Left wrist plain film · lat view.

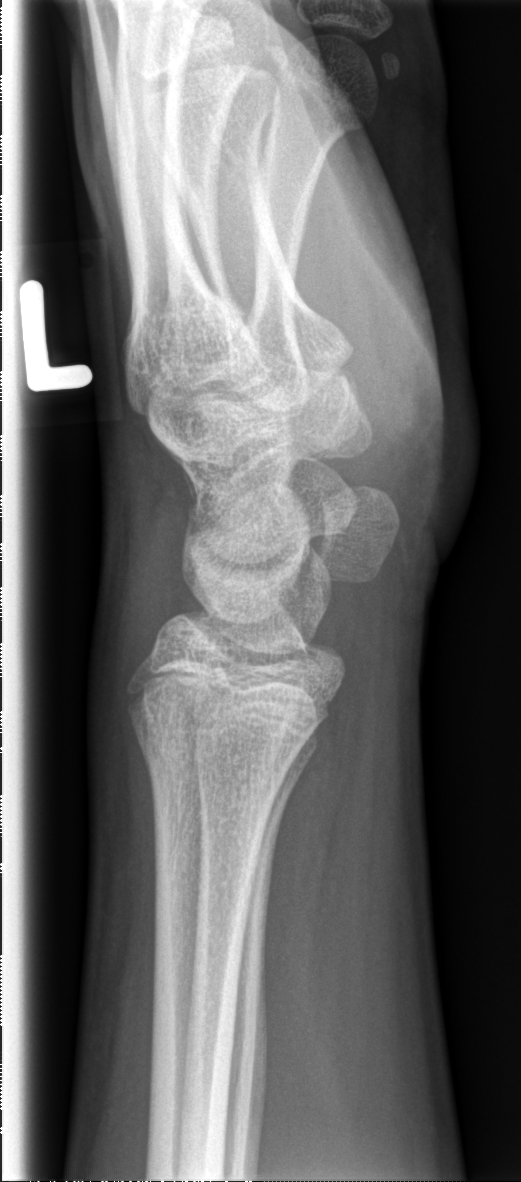
- Coordinates are [x1, y1, x2, y2] in image pixels.
- AO/OTA classification: 23r-M/2.1.
- Bone fracture: 131 717 304 807.